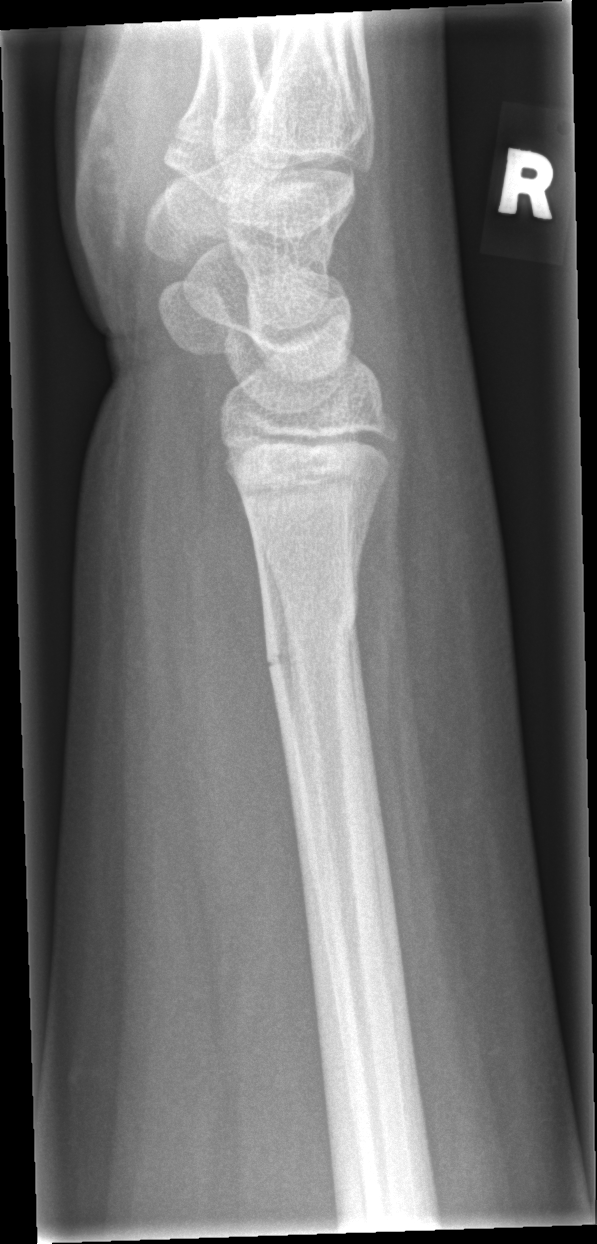

Right wrist radiograph · lateral projection · age 13.2 y, boy · index exam · 597x1244:
Findings: (coordinates are [x1, y1, x2, y2] in image pixels) Fracture identified at <261,596>-<365,677>.